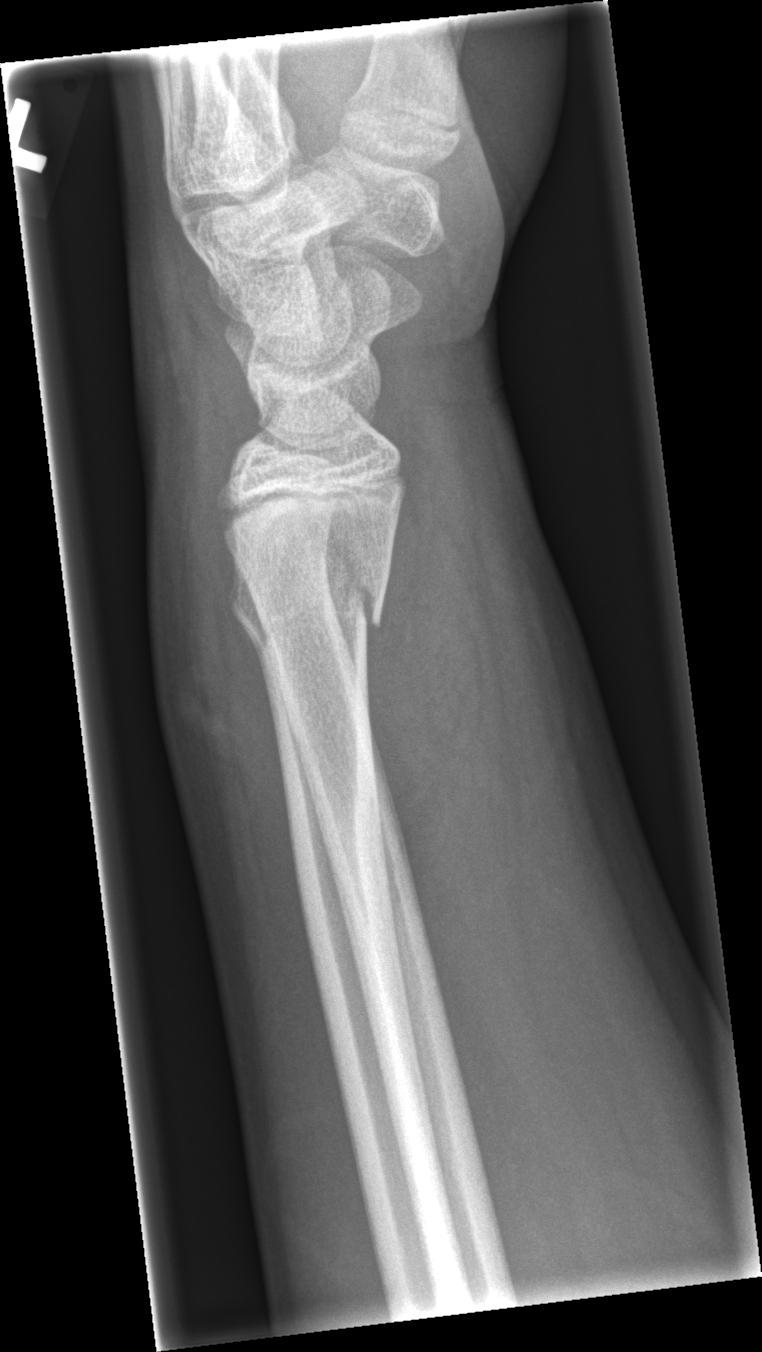

Lateral · Lt wrist plain film
soft tissue abnormality = 1 @ (146, 584, 293, 879)
Fx = (218, 535, 403, 660)
pronator sign = 1 @ (361, 421, 490, 888)